Lat view; right wrist X-ray — 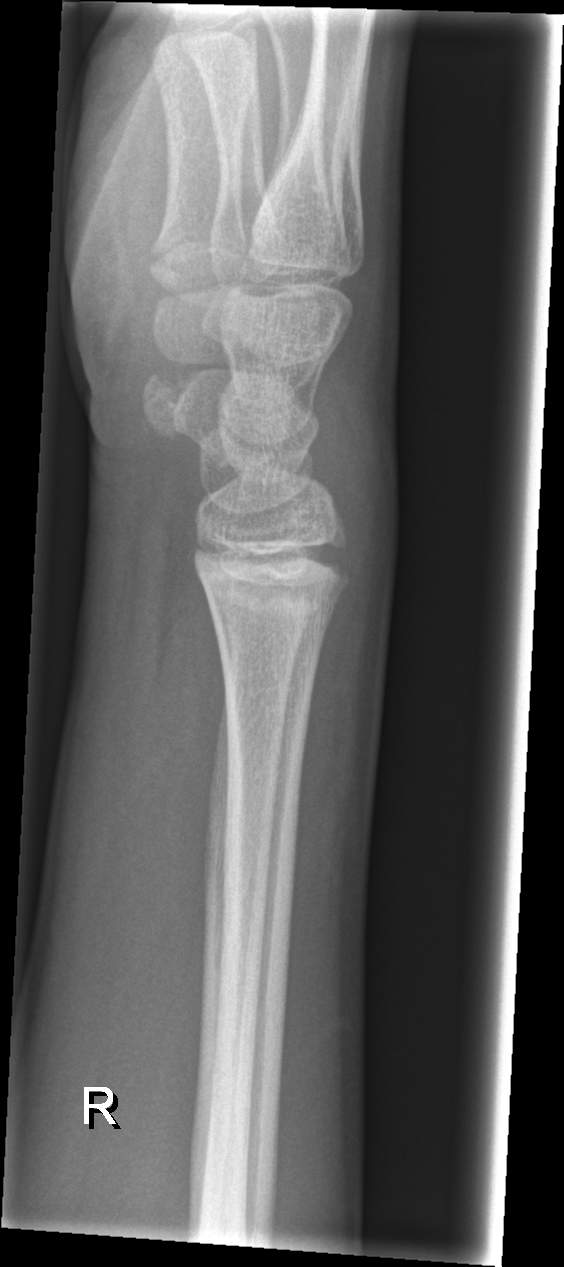

FINDINGS — Soft-tissue finding — 307 341 402 607. Fracture: 189 502 355 596. Pronator sign — 152 542 242 948.